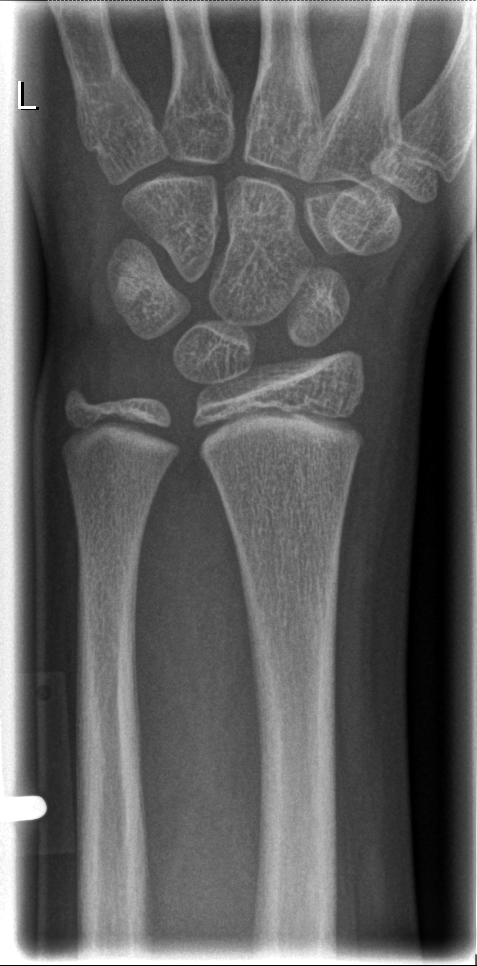
L wrist X-ray, AP —
Q: Any fracture seen?
A: Fracture: none labeled